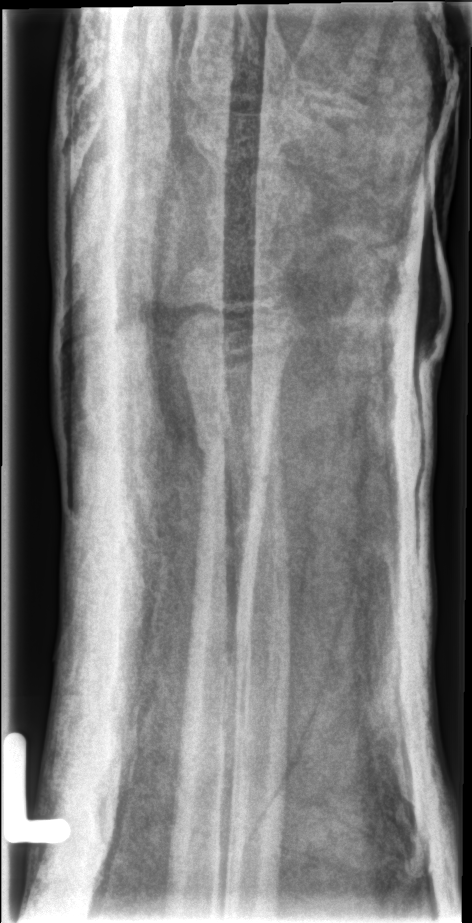 Left wrist XR; lateral view; follow-up study; cast present; detector: Siemens —
Fracture: bbox(192, 419, 280, 469).
AO/OTA classification: 23r-M/3.1; 23u-M/2.1.